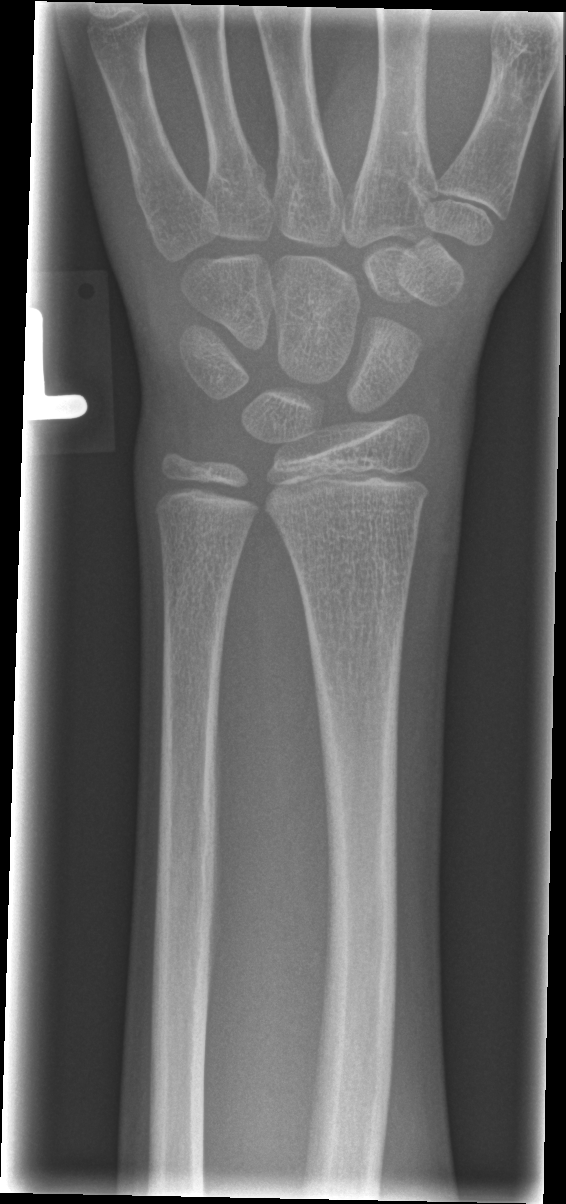 Posteroanterior | left wrist radiograph | presentation radiograph | image width 81.5 mm | 566 x 1204 px.
No fracture annotation.